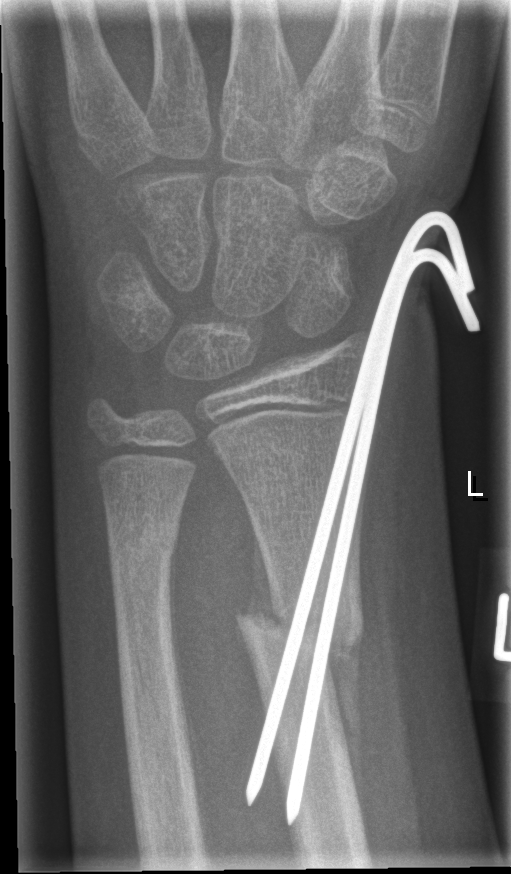
AP projection | Lt wrist plain film | 10.5-year-old male | detector: Siemens
Q: Fracture present?
A: Bone fracture identified at bbox(230, 598, 371, 673); bbox(103, 517, 181, 579)
Q: Locate any periosteal reaction.
A: Periosteal reaction identified at bbox(323, 627, 366, 835); bbox(168, 534, 191, 778); bbox(245, 511, 280, 630)
Q: Locate any hardware.
A: Metal — bbox(244, 208, 481, 826)